PA view, left wrist plain film, in cast, acquired on Siemens, 111.0 mm image width 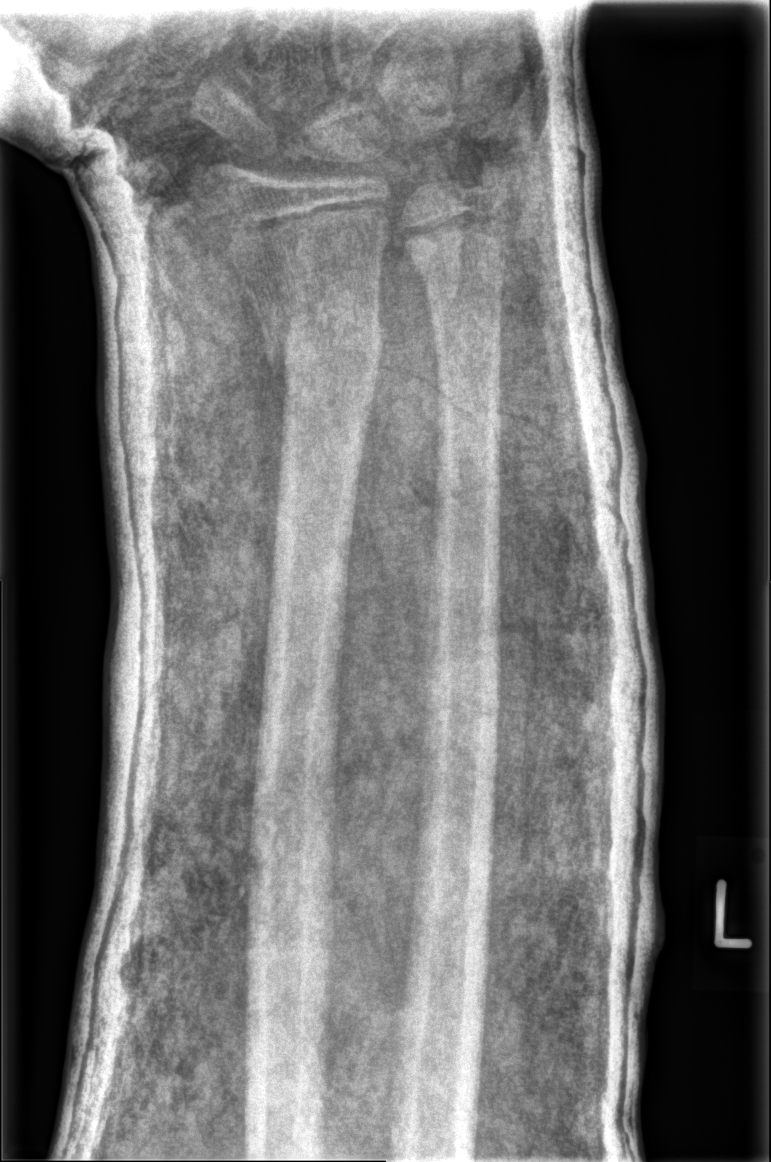
(coordinates are [x1, y1, x2, y2] in image pixels)
Fx: 1 @ 257 294 389 369